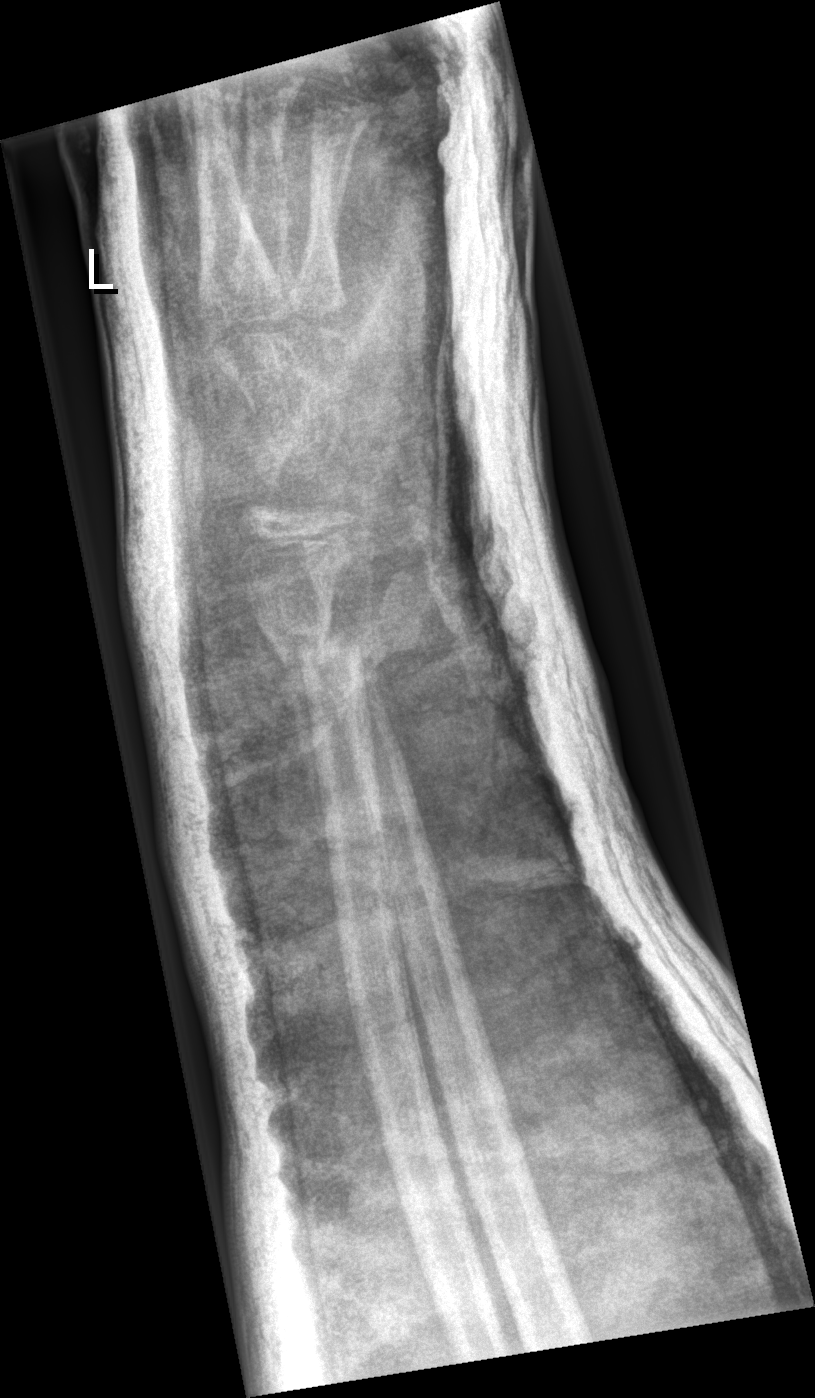 Lat projection; L plain radiograph of the wrist; 8.9y F; cast in situ; 117.4 mm image width.
# pixel coordinates, top-left origin, xyxy
periostealreaction: (left=280, top=638, right=335, bottom=883)
fracture: 1 @ (left=269, top=615, right=385, bottom=686)